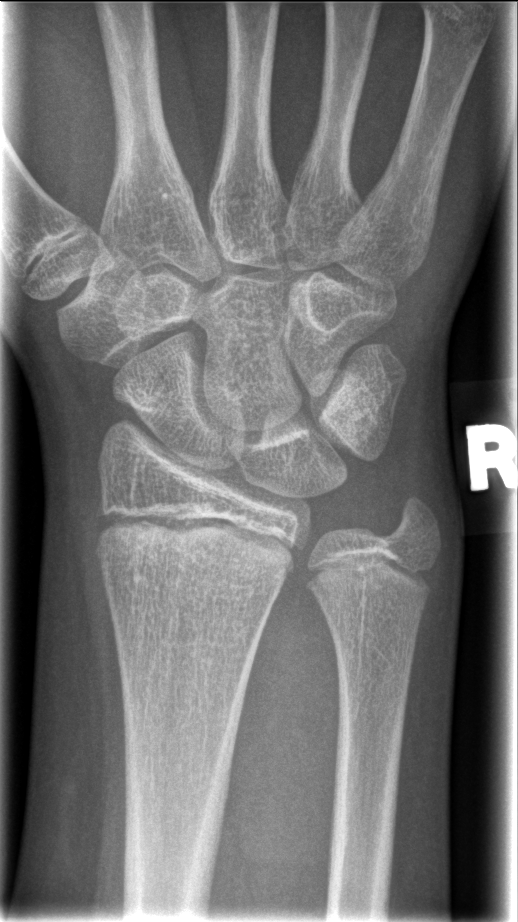 Right wrist X-ray | frontal | age 15.4 y, male | 518 x 922 px.
No fracture labeled.